Left wrist plain film; PA/AP projection; in cast; image 108.6 mm wide 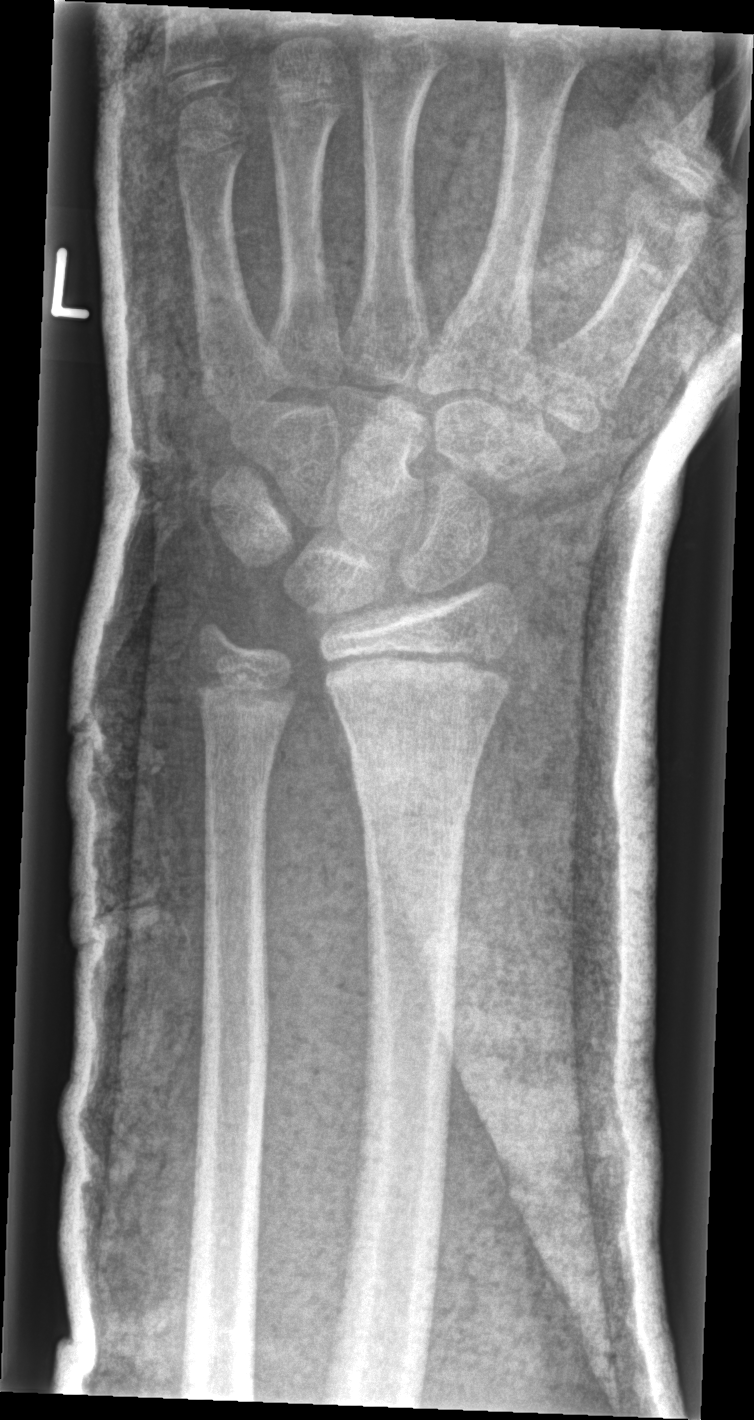
{
  "fracture": "[x1=348, y1=741, x2=475, y2=831]",
  "ao": "23r-M/3.1"
}